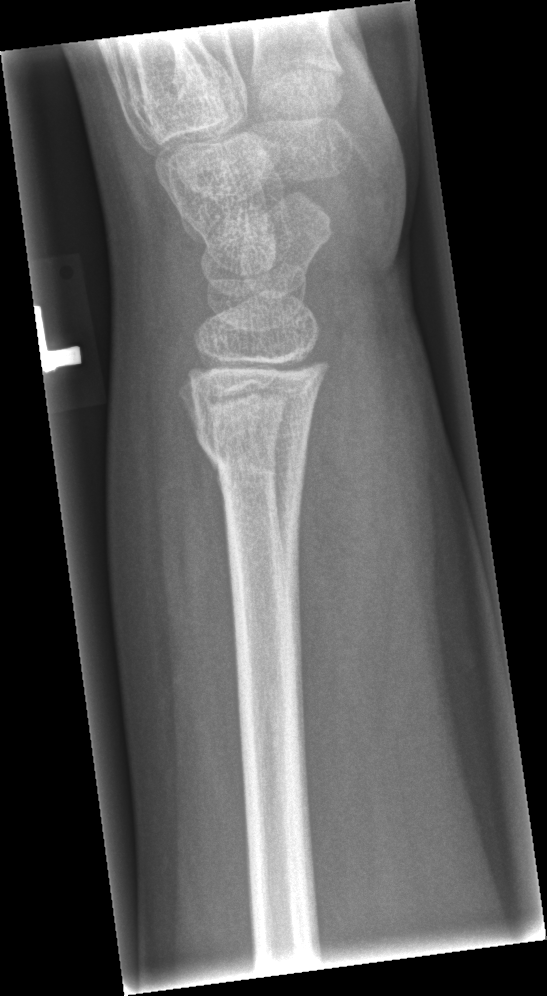 Left wrist radiograph · lat projection:
• Bone fracture: 192 410 309 490.